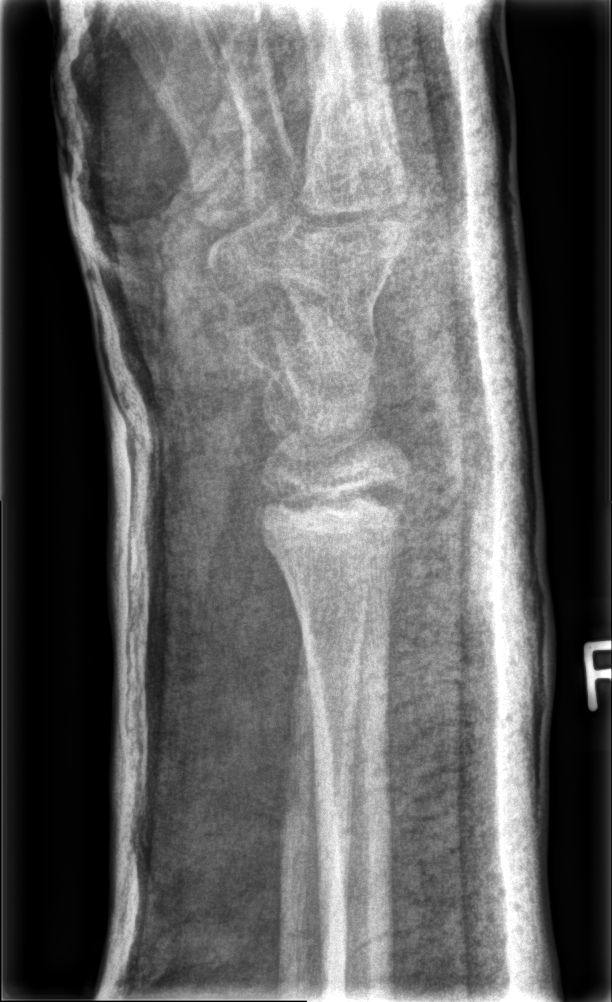

Lat view | R pediatric wrist radiograph | 12.6y M | follow-up study.
* Fx identified at [x1=248, y1=475, x2=415, y2=543].
* AO/OTA classification: 23r-E/2.1;  23u-E/7.